Lt wrist X-ray | lat view:
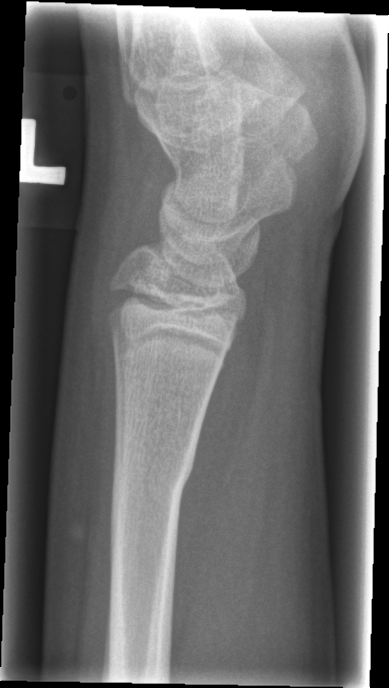

  fracture: (105, 447, 200, 519)